R wrist X-ray, frontal view
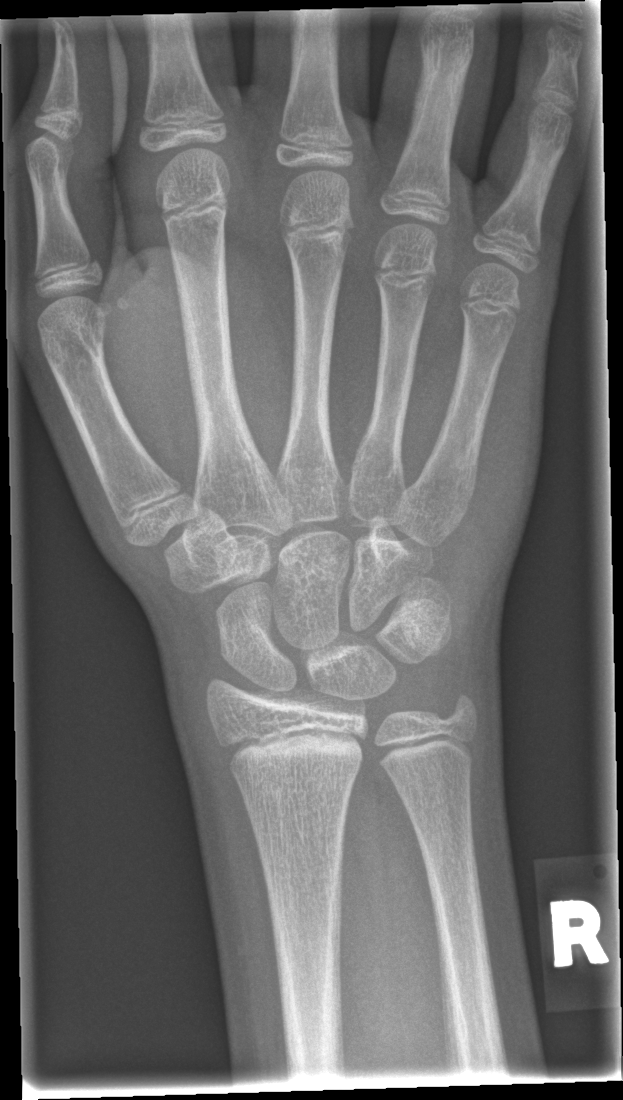
- No fracture annotation.